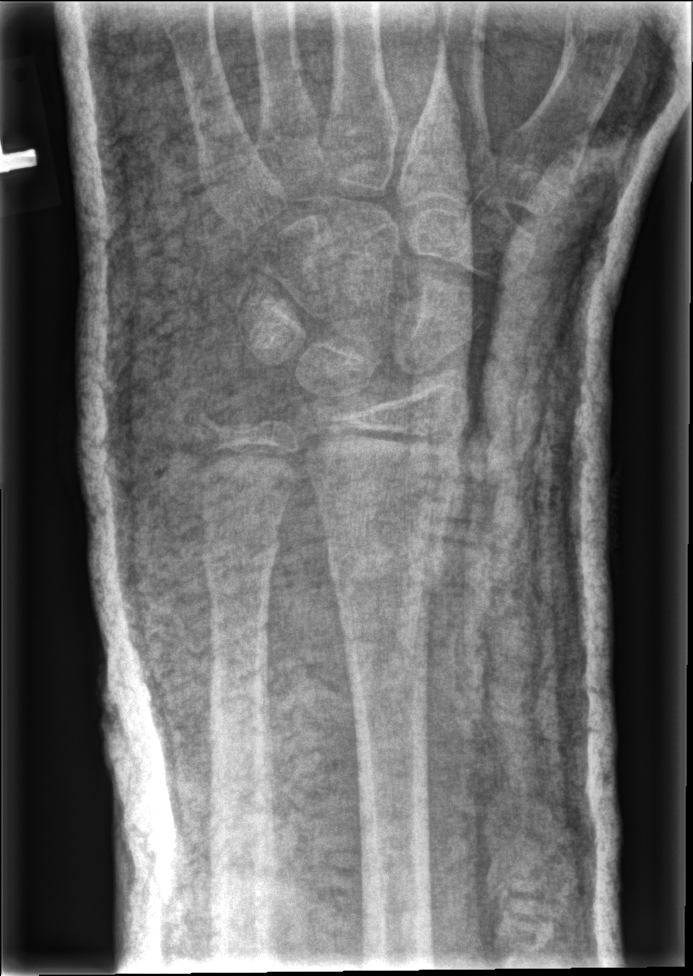 Left wrist plain radiograph of the wrist; frontal view; cast in situ; acquired on Siemens; image 99.8 mm wide:
# pixel coordinates, top-left origin, xyxy
ao: 23r-M/3.1; 23u-M/2.1
fracture: 2 @ <321,527>-<446,596>, <200,534>-<282,607>